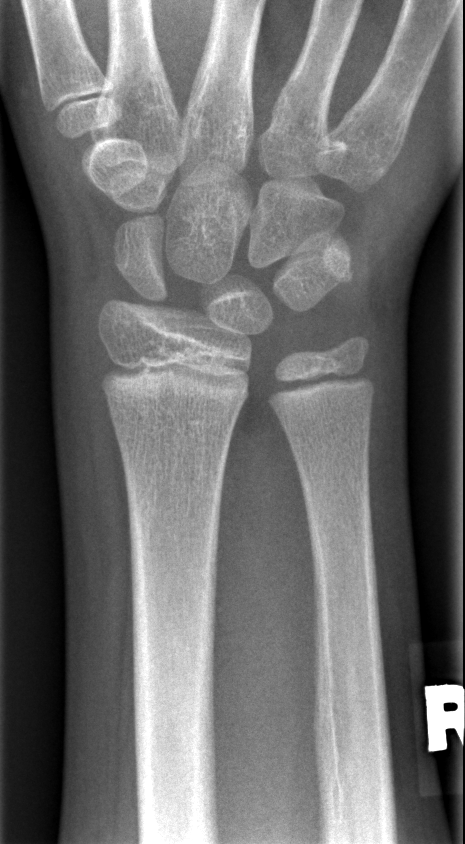

AP view · right wrist XR · image 67.0 mm wide.
fracture: none labeled